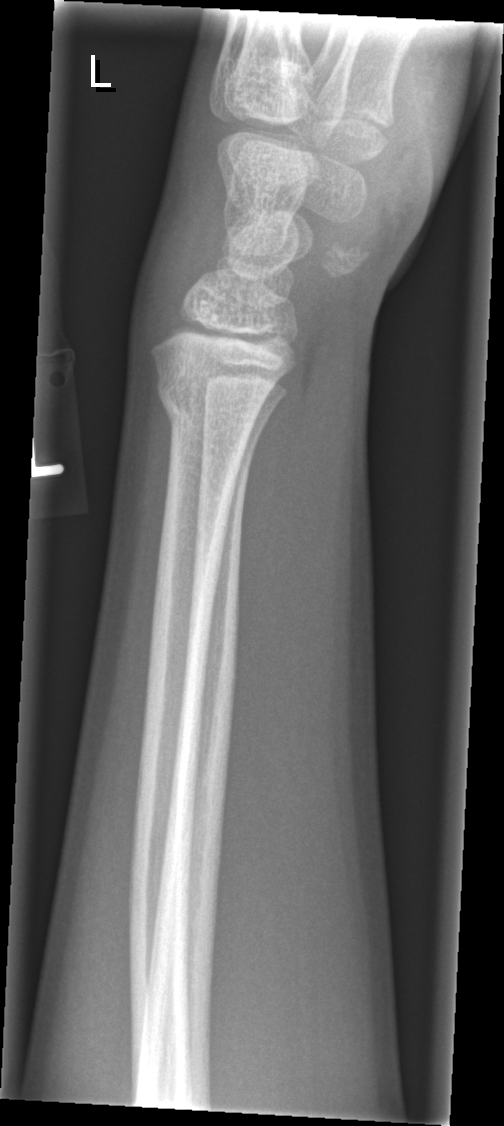 Lateral, Lt wrist X-ray
Pixel coordinates, top-left origin, xyxy. AO/OTA classification: 23r-M/2.1. Fracture: 152,362,271,425.